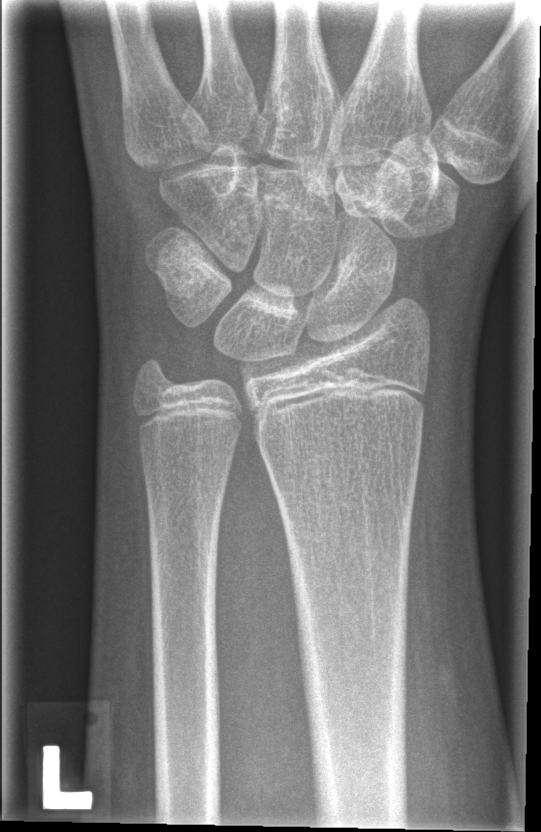

AP view · left wrist radiograph · 13.3y F · initial study · image size 541x832 —
No Fx annotated.